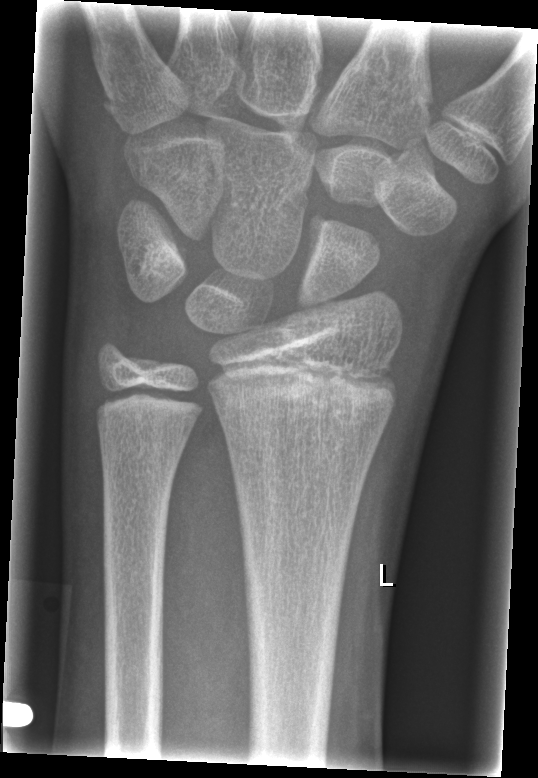

PA/AP view · left wrist radiograph.
• No fracture labeled.